PA · right wrist radiograph · boy, 10.1 yo · Siemens · image 91.6 mm wide.

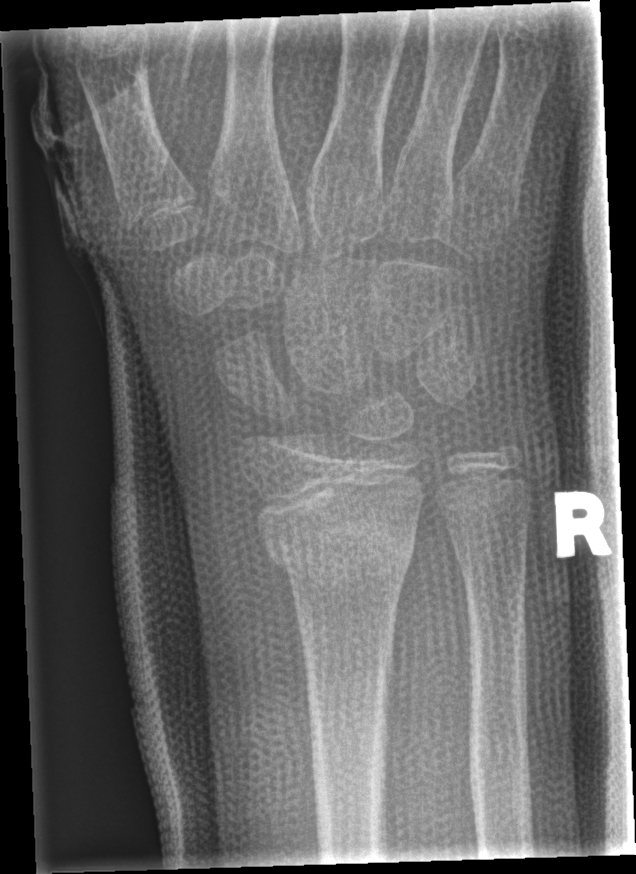
• Bounding boxes in image-pixel xyxy.
• Fracture identified at 254,495,418,591.